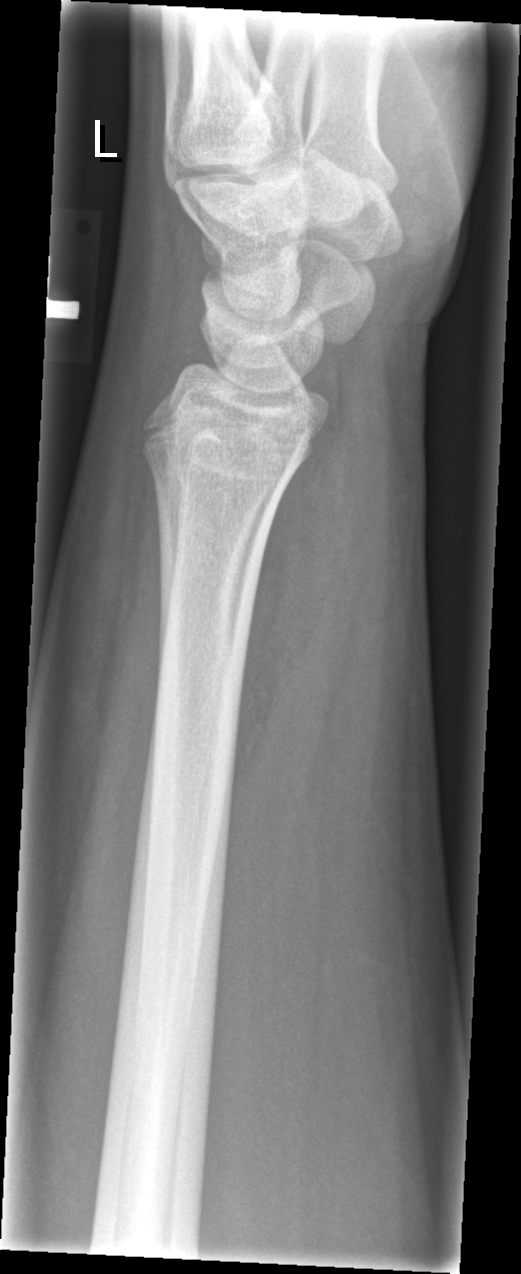
Lat view, L pediatric wrist radiograph, age 14.8 y, girl —
FINDINGS — Fracture present, but no bounding box because it is not clearly seen in this view. Positive pronator fat-pad sign — 228,393,352,787. AO code 23r-E/1.